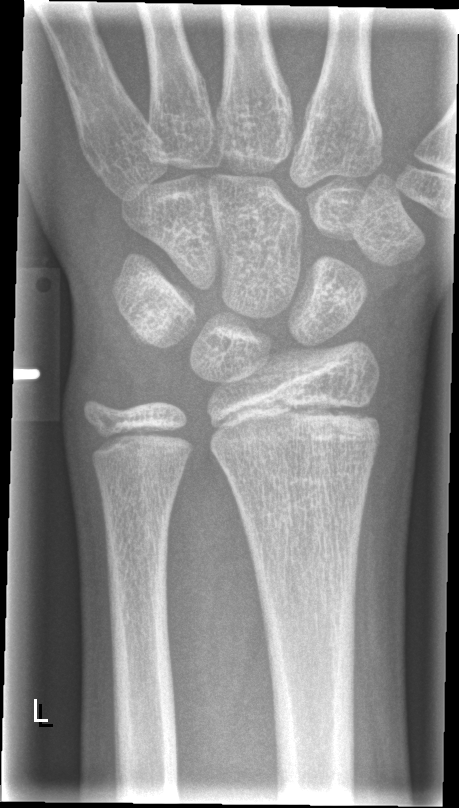
PA/AP projection; Lt pediatric wrist radiograph; age 11.9 y, boy; 66.1 mm image width; 459x808
No fracture labeled.